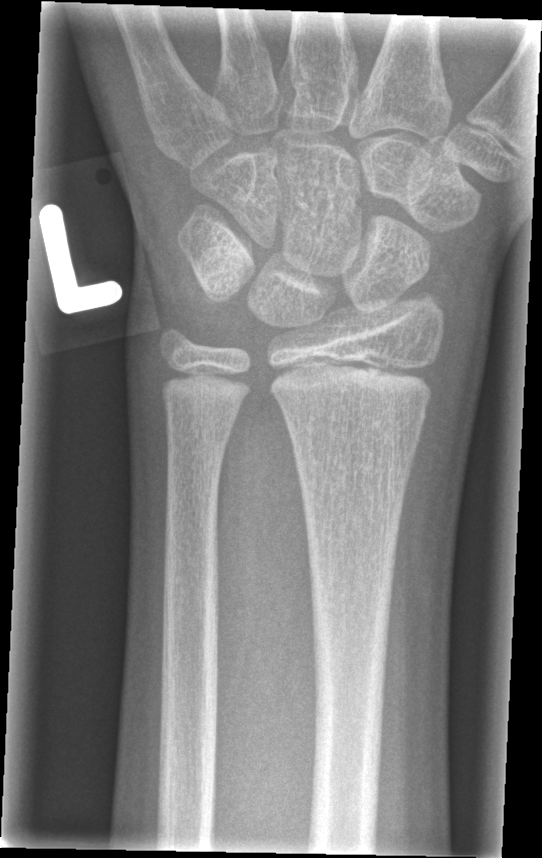
AP view · left wrist X-ray.
FINDINGS — No fracture annotation.